Lateral view; Rt wrist plain film:
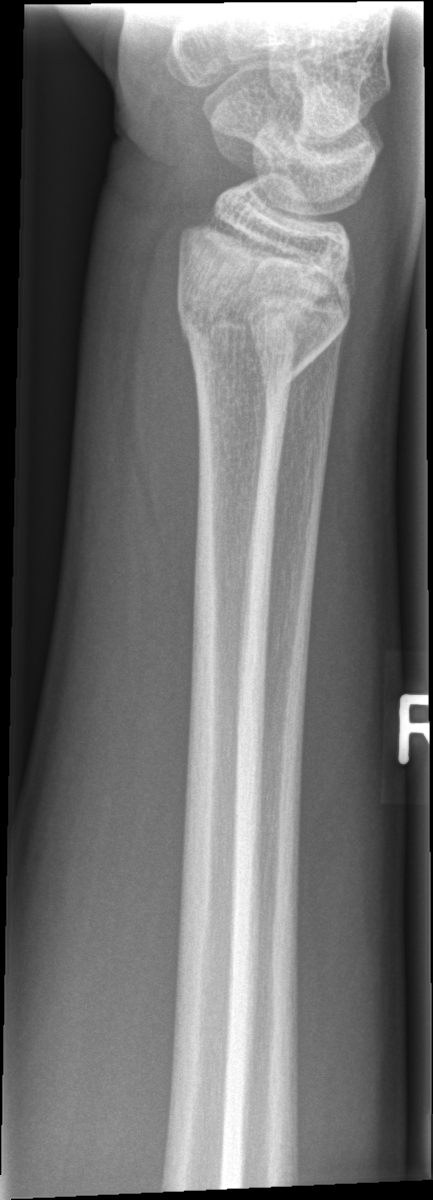
AO/OTA classification: 23r-M/3.1; 23u-E/7. Positive pronator fat-pad sign: (122, 222, 209, 626). One fracture at (167, 242, 354, 395).